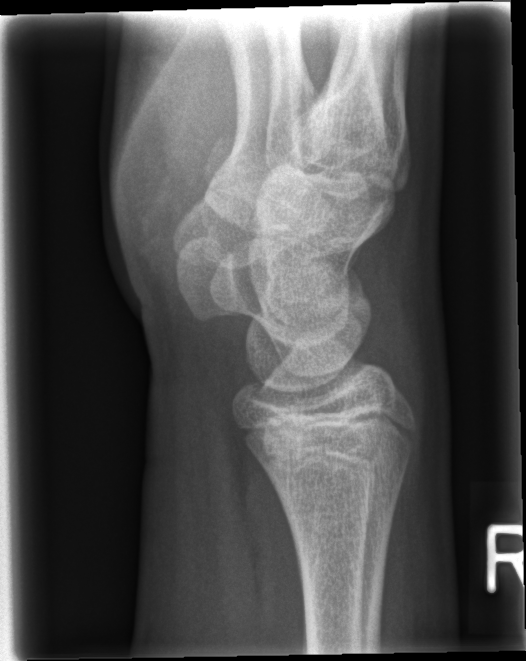 Lat view, R wrist radiograph, initial study —
FINDINGS: No Fx annotated.